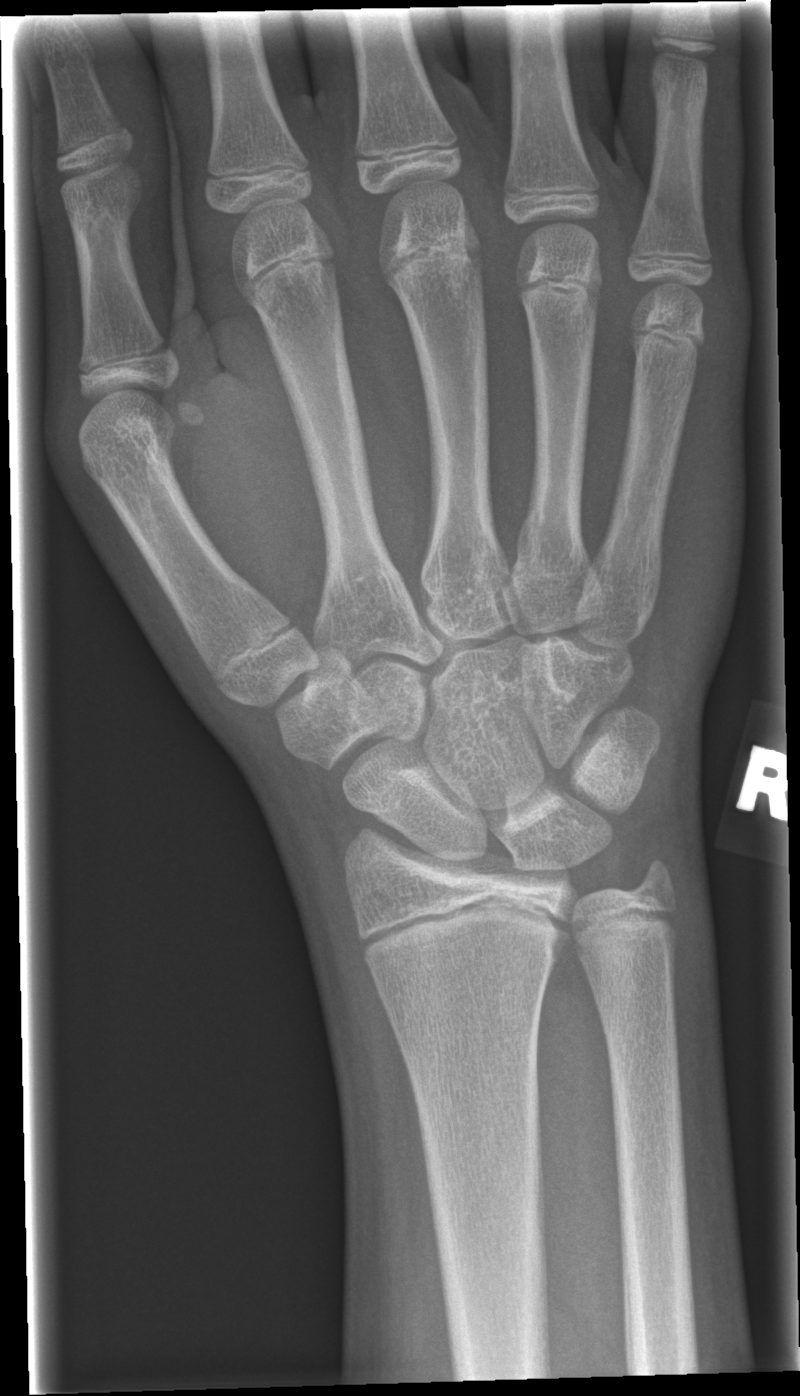
R wrist plain film | PA view | pediatric patient (boy, age 14.4)
Fx = none labeled